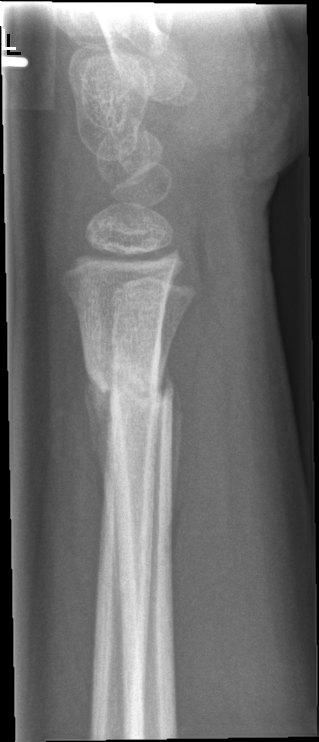 Left wrist XR, lat projection, boy, 6.5 yo, image size 319x742:
Periosteal new bone identified at <156,347>-<184,530>; <83,372>-<115,512>. Osteopenia. Fracture: <85,346>-<179,426>.